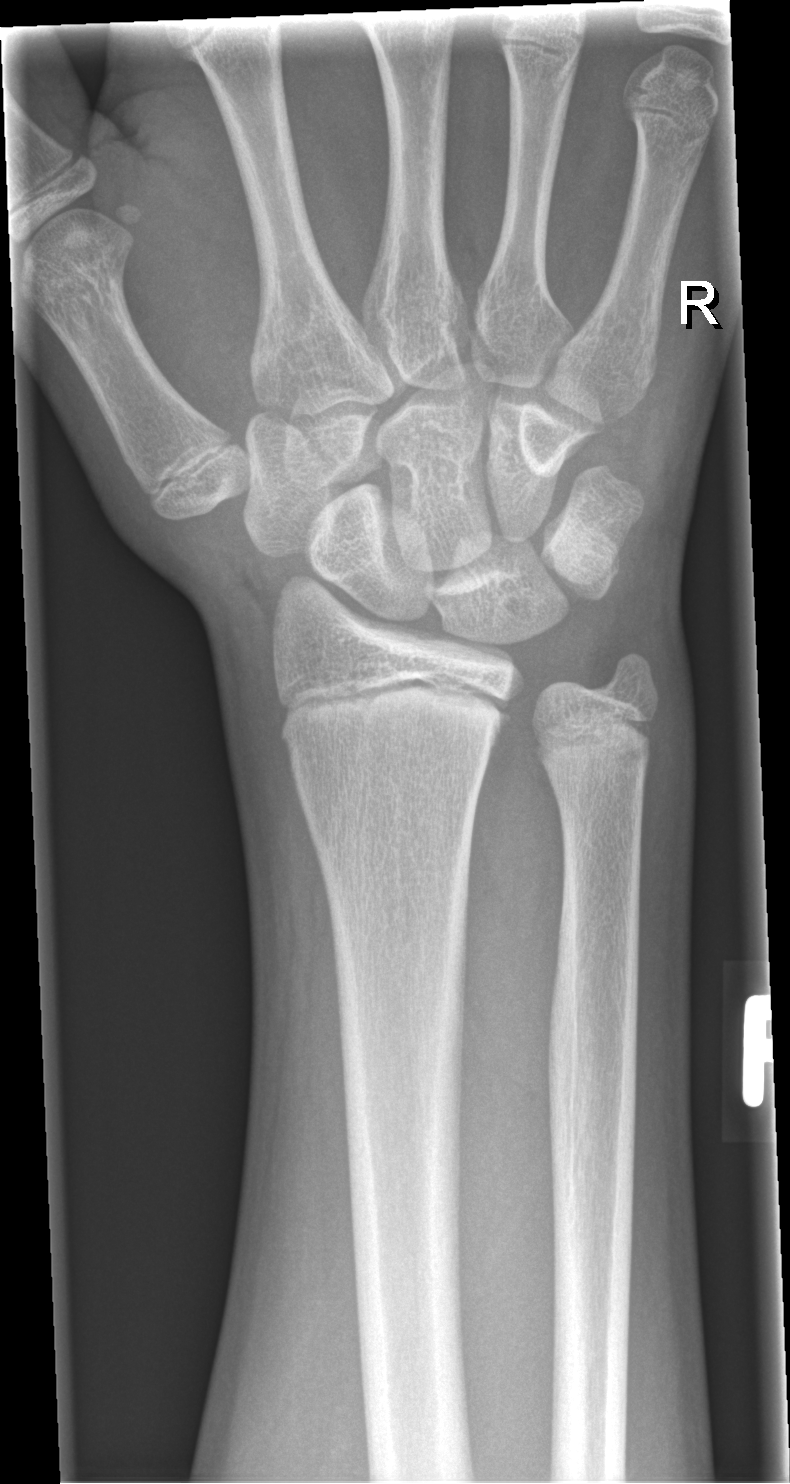
Right wrist XR, PA, initial study
Findings: No fracture annotation.